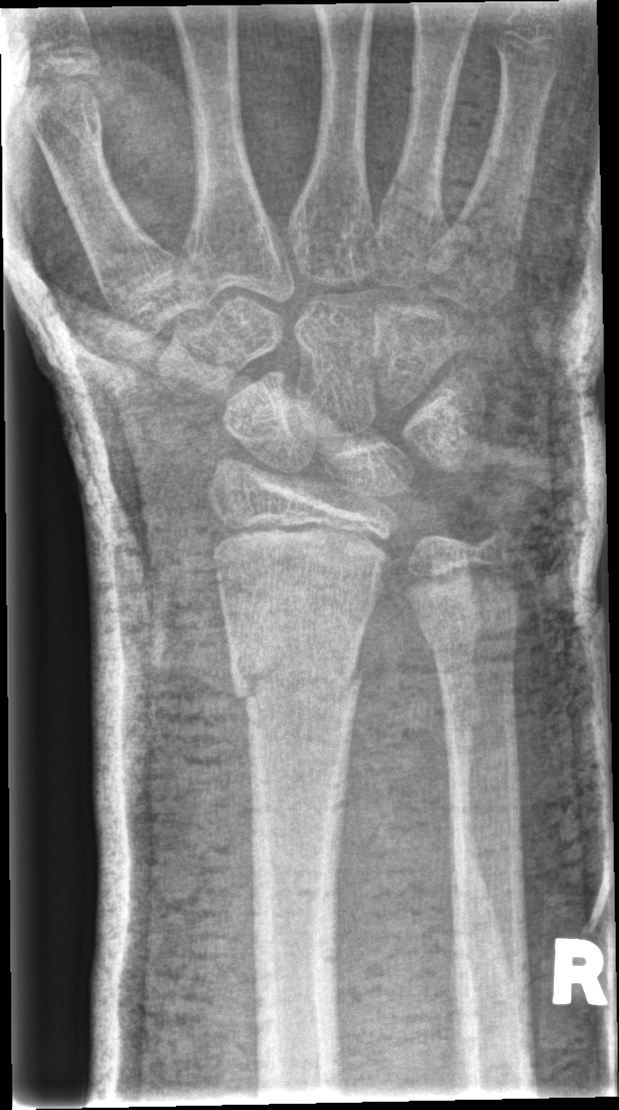

Rt wrist plain film | frontal view | female, 9.8 yo | cast in situ | 619x1110:
(bounding boxes in image-pixel xyxy)
Q: Is there a fracture?
A: Two fractures at (227, 641, 370, 734); (411, 598, 523, 664)
Q: What is the AO/OTA classification?
A: AO/OTA classification: 23r-M/3.1; 23u-M/2.1